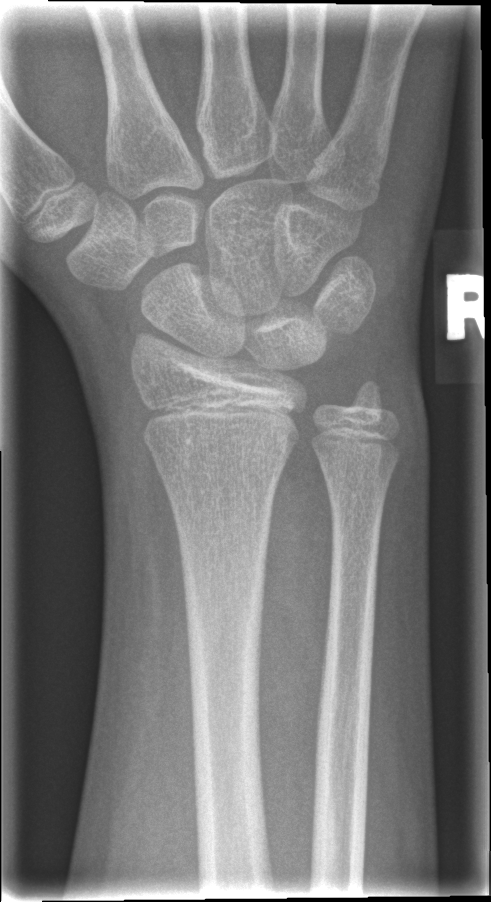
PA view, right wrist pediatric wrist radiograph —
FINDINGS — Fx present but not clearly seen in this view.